Left wrist radiograph · posteroanterior · 15.4-year-old male · diagnosis uncertain · acquired on Siemens · image size 582x1100.

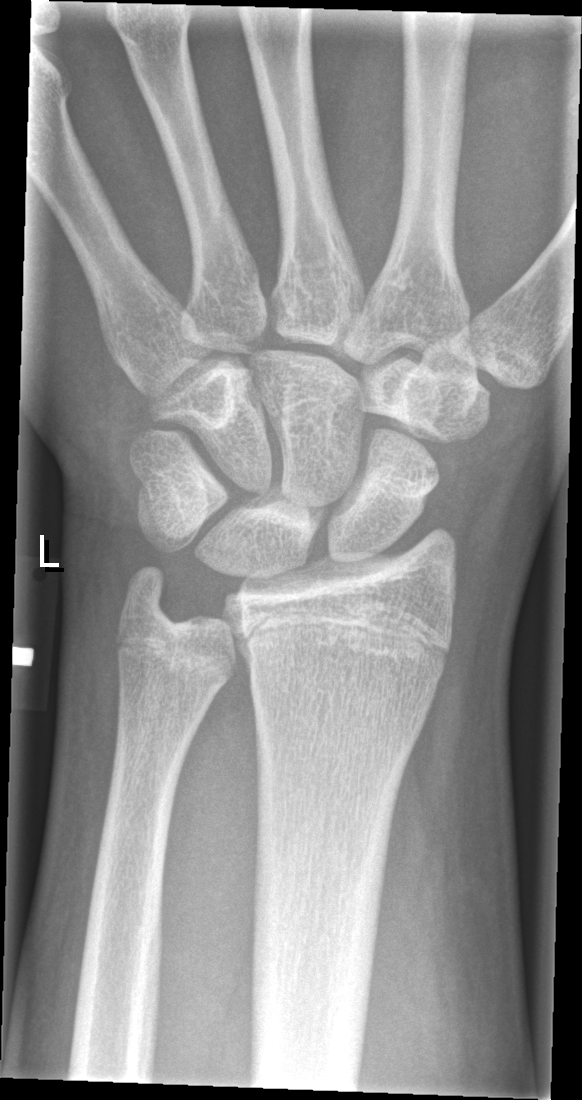

{"fracture": "none labeled"}